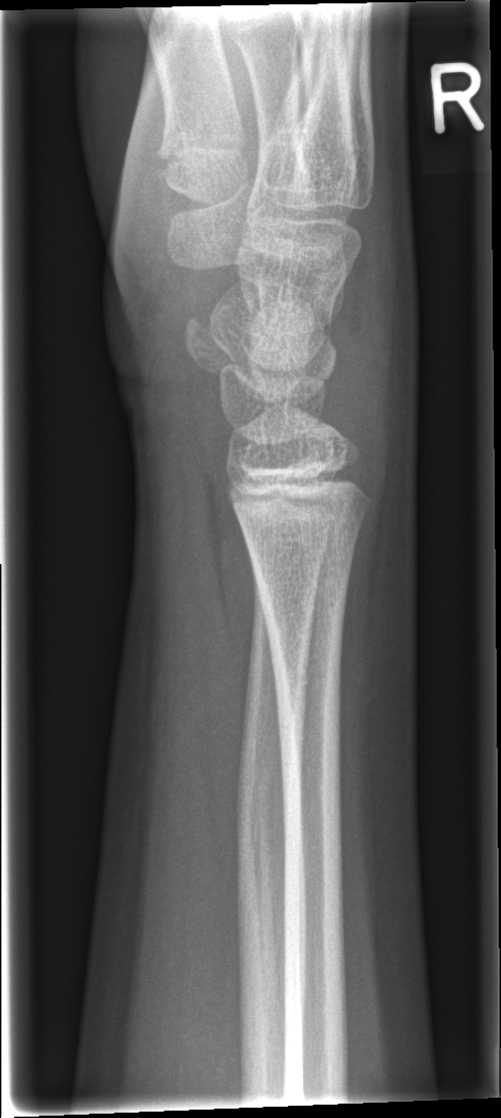 Right wrist X-ray | lateral | 11.8-year-old male | 501x1118.
Fracture: none labeled.